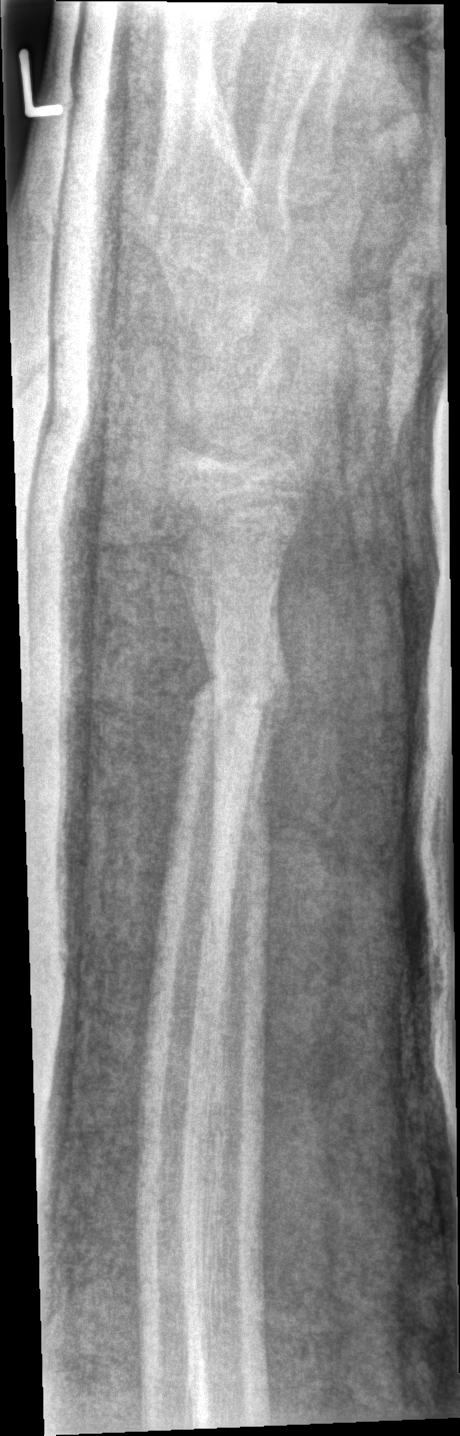
Lateral · L plain radiograph of the wrist · cast present · 460 x 1436 px.
AO code 23r-M/3.1. Fracture: 184 661 296 730.